Rt wrist X-ray, lateral 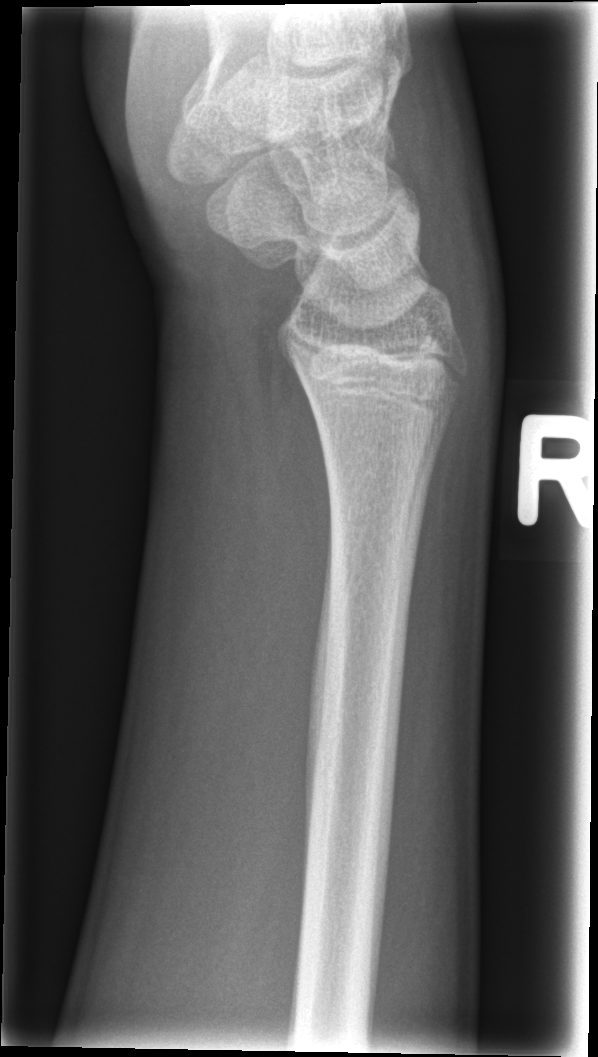 FINDINGS — No Fx annotated.